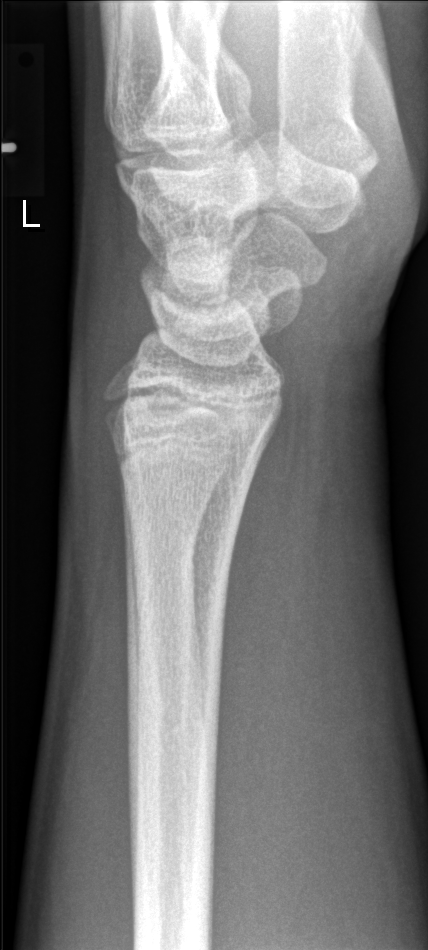
Left pediatric wrist radiograph | lat view | pediatric patient (male, age 15.2).
Fracture: none labeled.